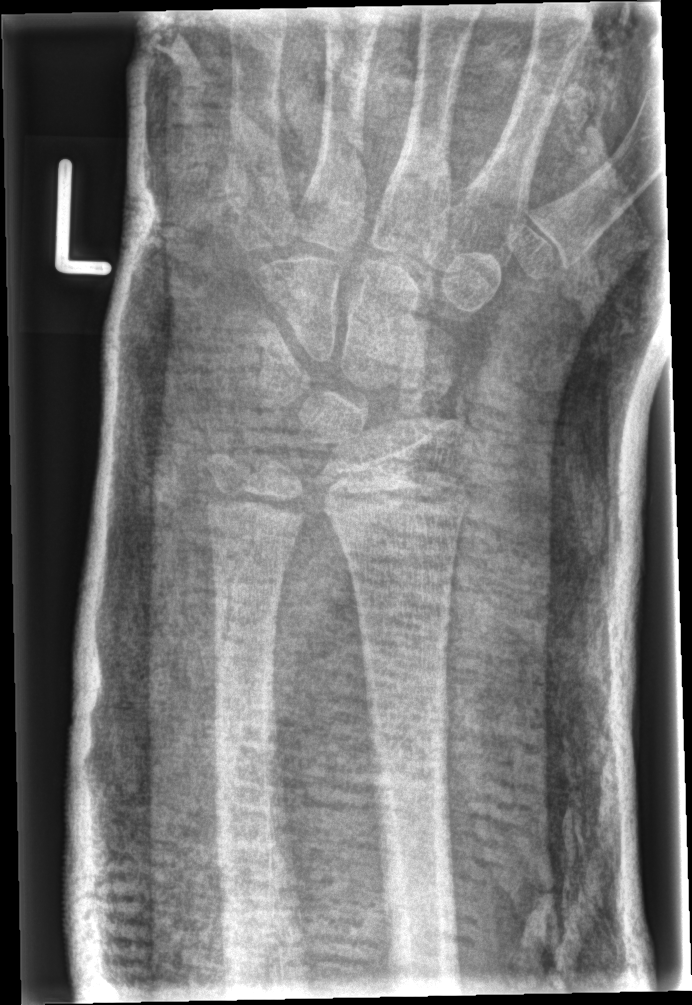
Left pediatric wrist radiograph, posteroanterior, age 10 y, boy
Coordinates are [x1, y1, x2, y2] in image pixels.
Fx — bbox(361, 682, 460, 797).